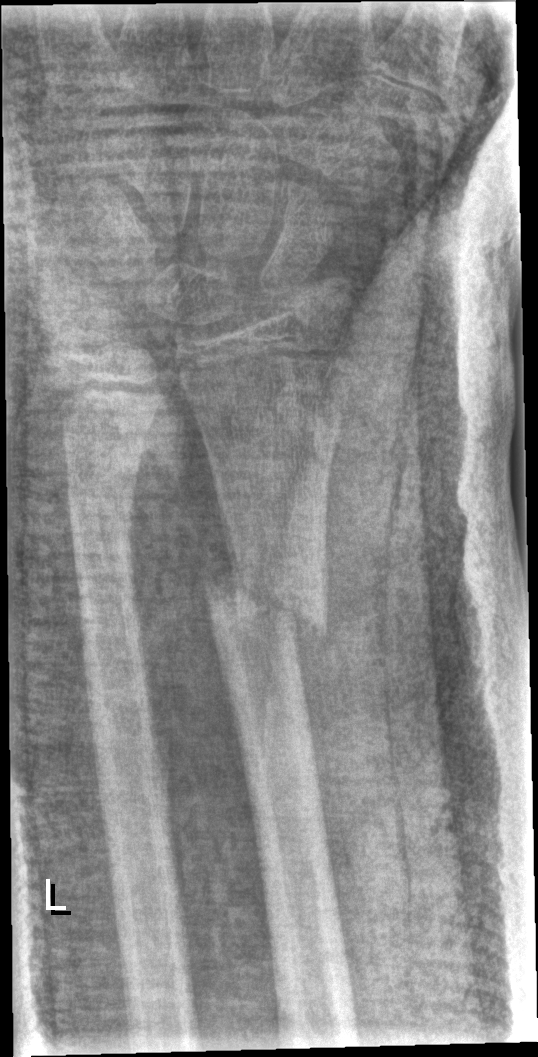 Left wrist XR, PA view, follow-up study, in cast
Pixel coordinates, top-left origin, xyxy.
One fracture at [x1=202, y1=560, x2=330, y2=645].